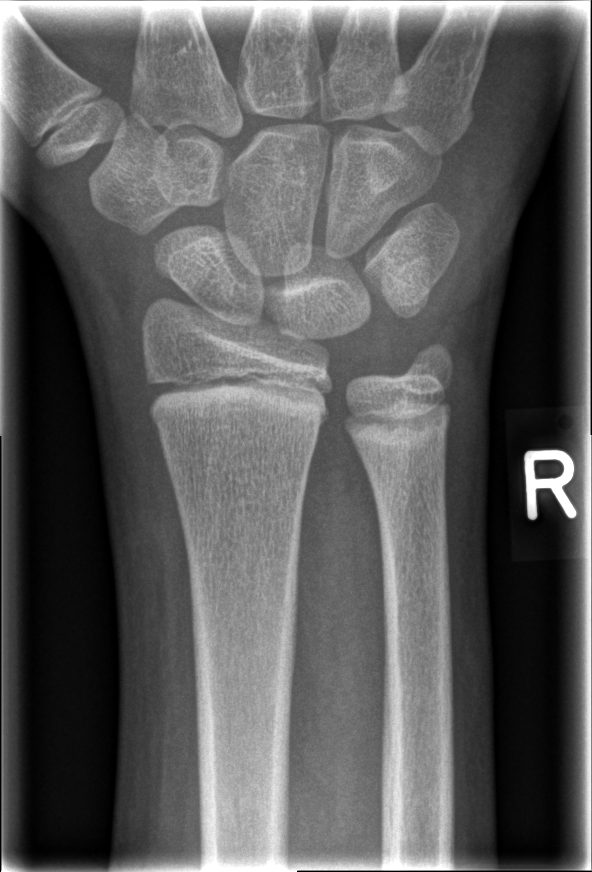
PA/AP, right wrist plain film, male, 15.4 yo.
• No fracture annotation.